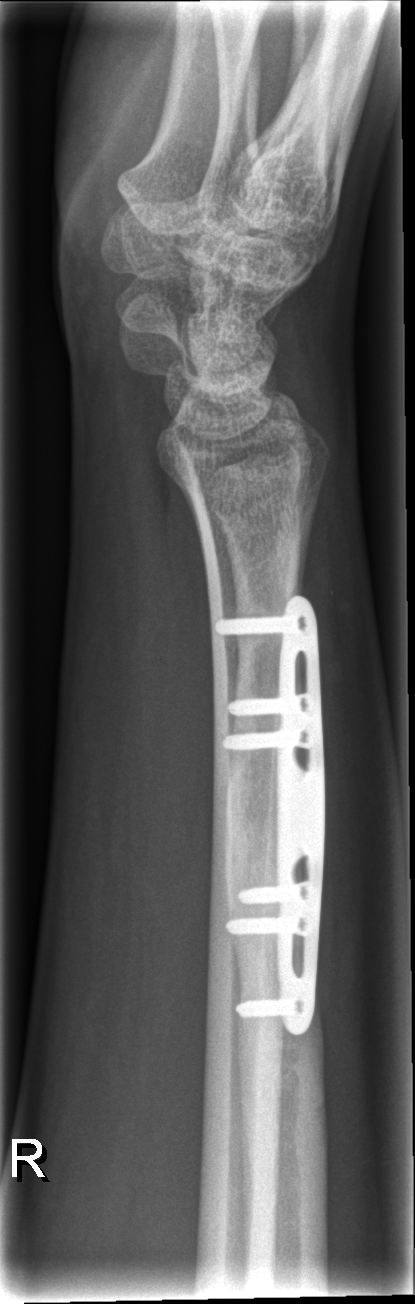
R wrist XR —
{
  "_coords": "bounding boxes in image-pixel xyxy",
  "fracture": "none labeled",
  "metal": "<218,600>-<325,1031>"
}